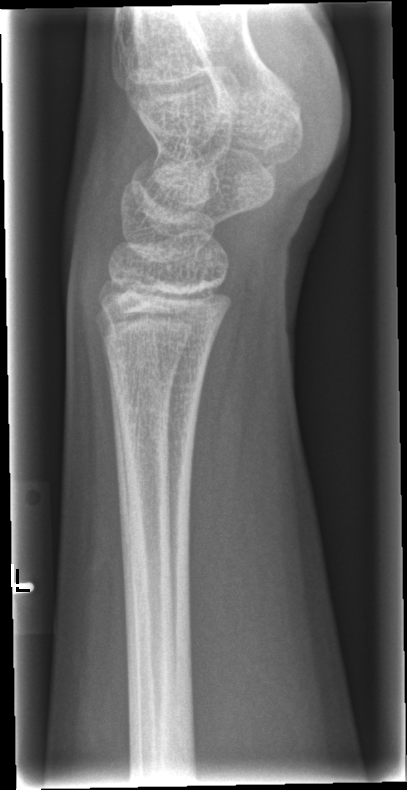

Lateral | left wrist XR | 10.6-year-old girl | detector: Siemens —
No fracture labeled.